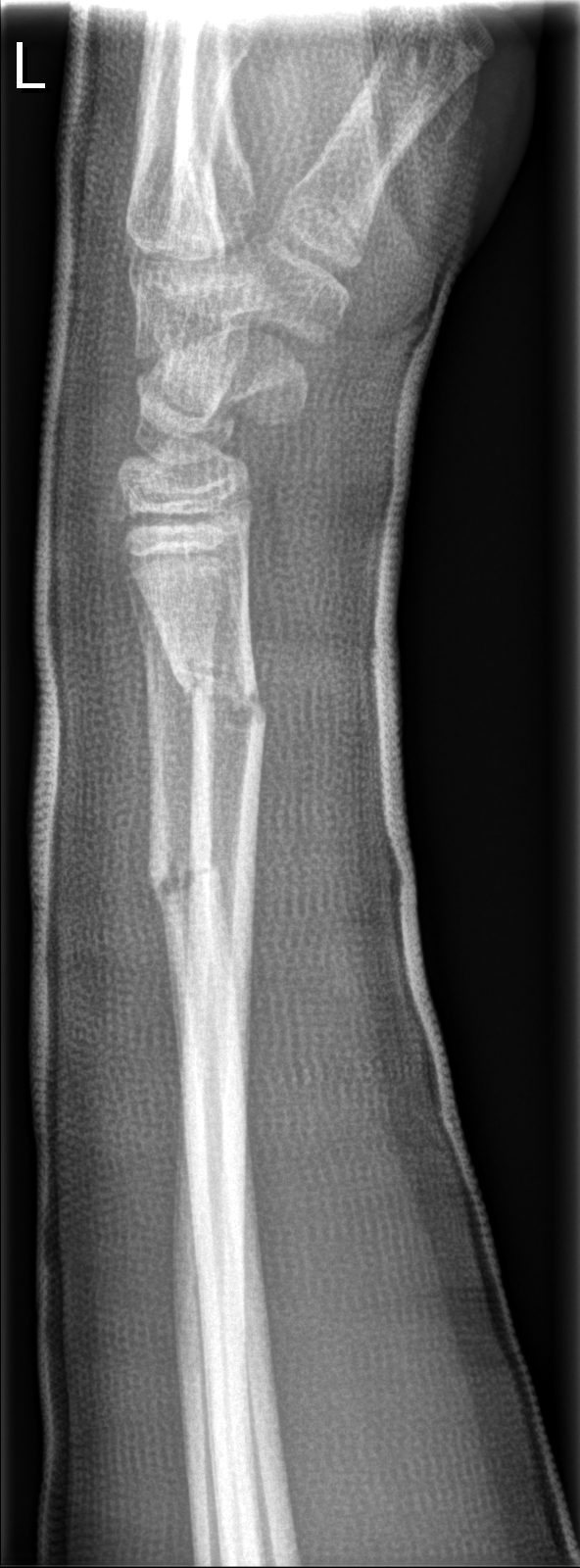

Left wrist pediatric wrist radiograph, lateral, 12.8-year-old boy, follow-up, cast in situ.
• Fx identified at [173, 658, 272, 731]; [142, 840, 228, 912].
• Fracture classified AO/OTA 23r-M/3.1; 22u-D/4.1.